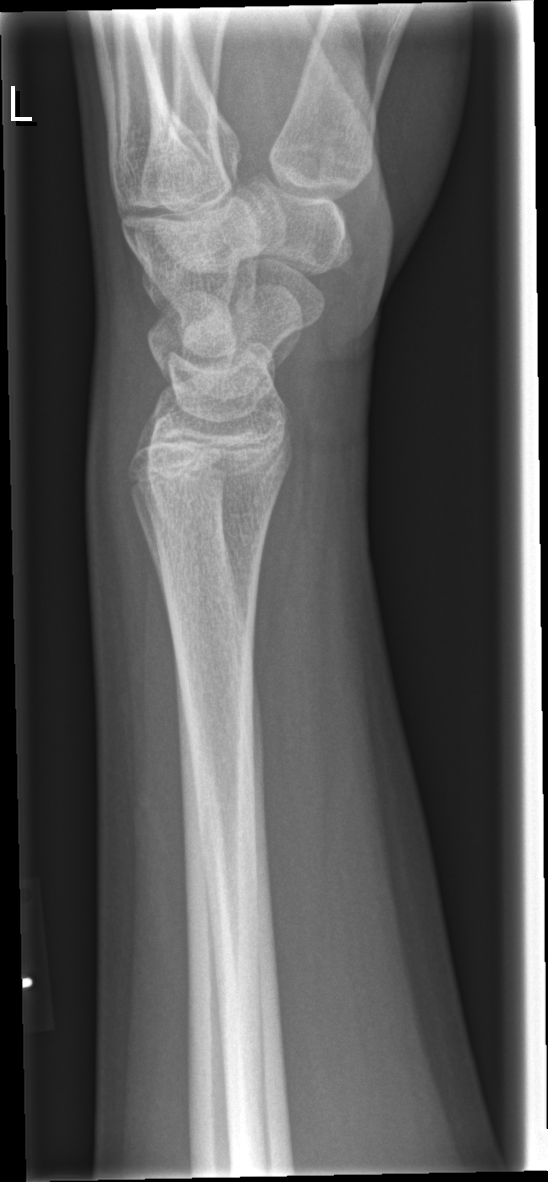 Lateral view | L plain radiograph of the wrist | pediatric patient (female, age 14.5):
• No Fx annotated.